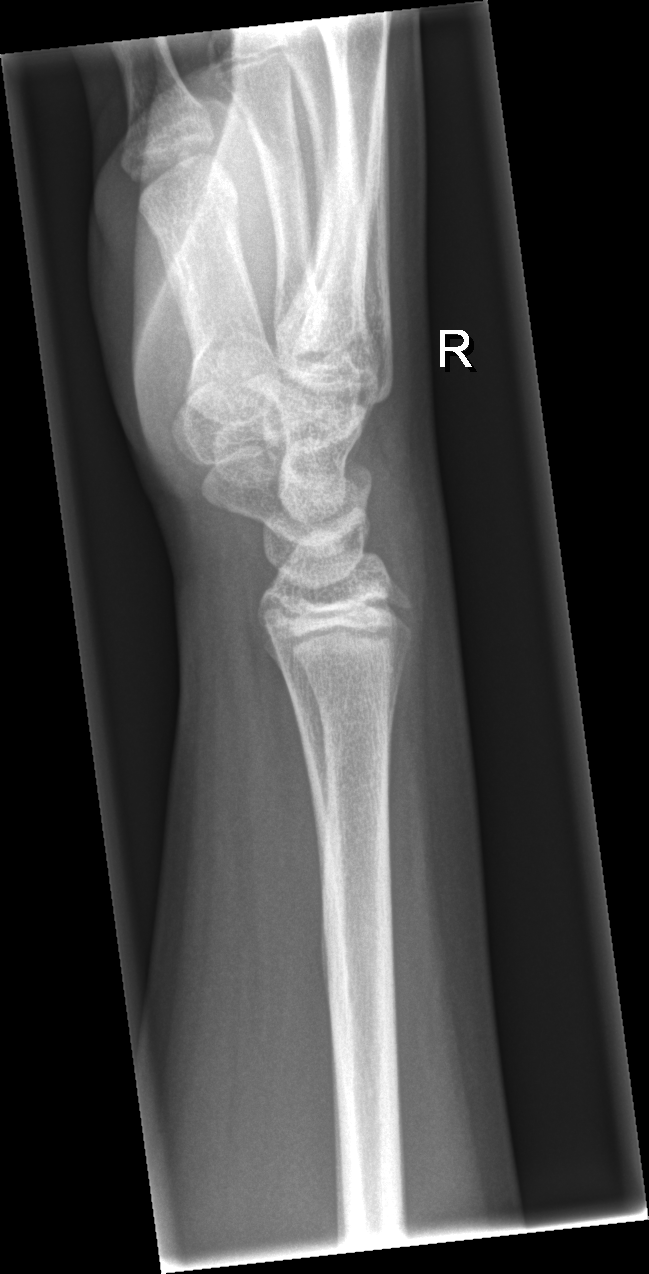 Right wrist plain film | lat projection | girl, 12.7 yo | detector: Siemens | 93.5 mm image width
Fracture: none labeled